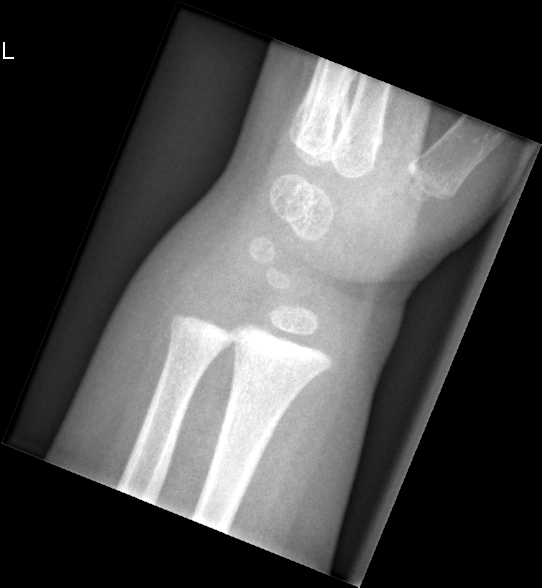 Lt wrist radiograph · AP projection · age 1.3 y, girl
• Fx: none.